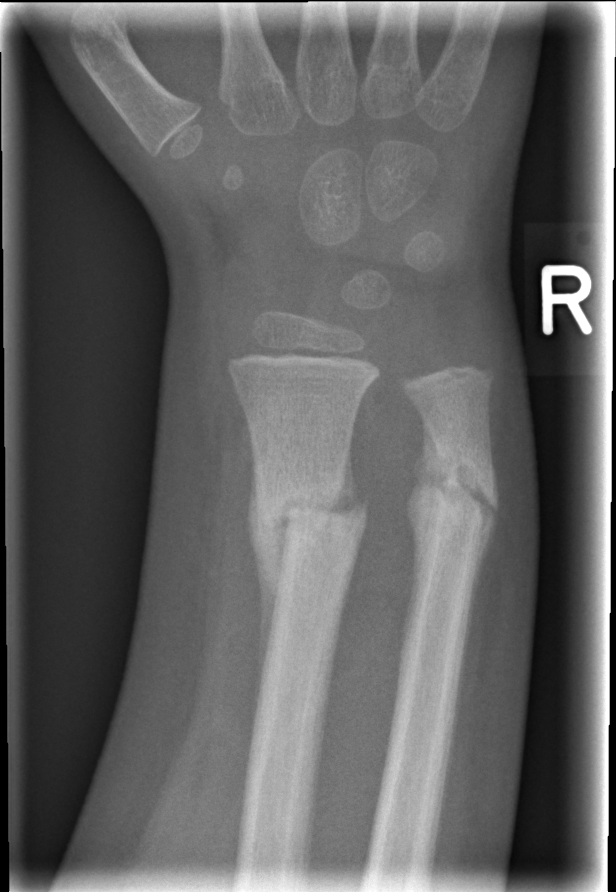

R wrist XR · PA · male, 6.1 yo · detector: Siemens —
Coordinates are [x1, y1, x2, y2] in image pixels.
AO/OTA classification: 23-M/3.1.
Bone fracture identified at 245,471,374,577; 416,446,502,540.
Periosteal new bone: 246,429,285,725; 402,420,445,661; 469,463,501,611; 325,442,368,518.